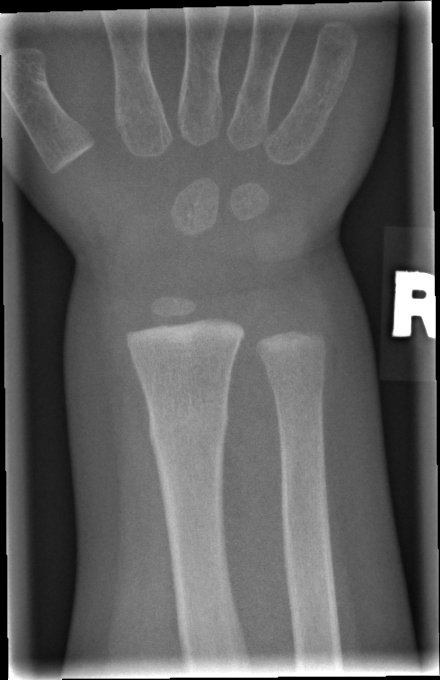
Rt pediatric wrist radiograph, PA projection, age 1.5 y, male, acquired on Siemens
FINDINGS — (bounding boxes in image-pixel xyxy) Fractures — 145 404 231 454 | 262 354 330 403.